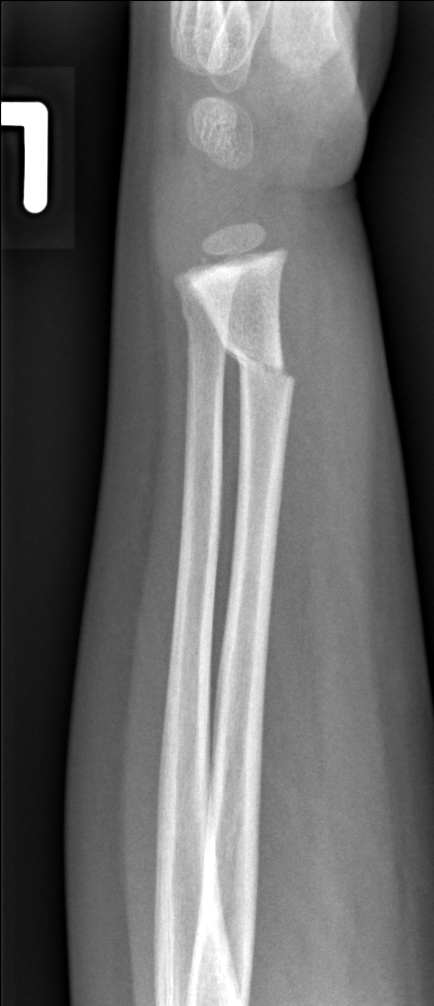 Lat; left wrist plain film; acquired on Siemens:
- Fx — <218,333>-<298,389> <176,298>-<234,336>.